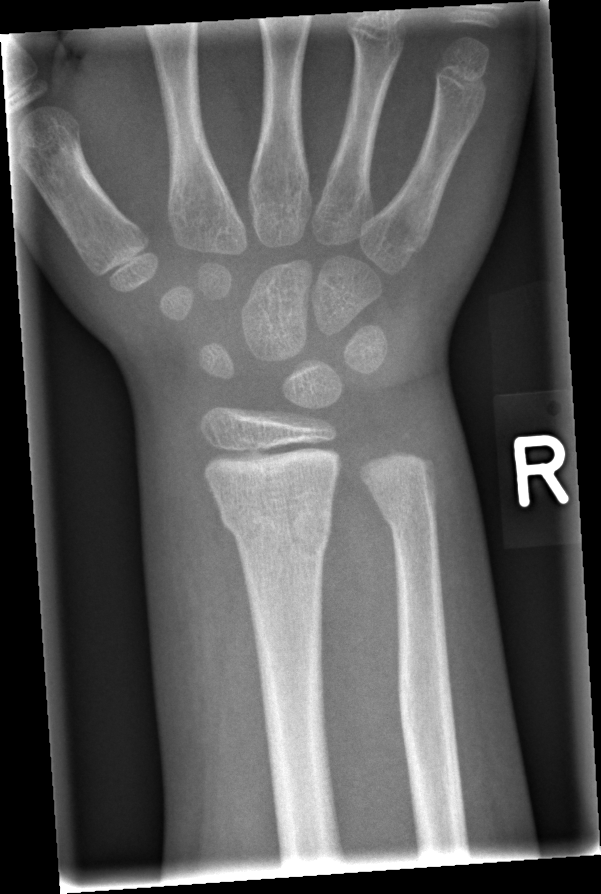 Right wrist plain film, posteroanterior projection, age 6.8 y, female, 86.5 mm image width
Soft-tissue finding: [136, 476, 268, 796]
Fracture: 2 @ [214, 493, 334, 562]; [374, 485, 443, 542]